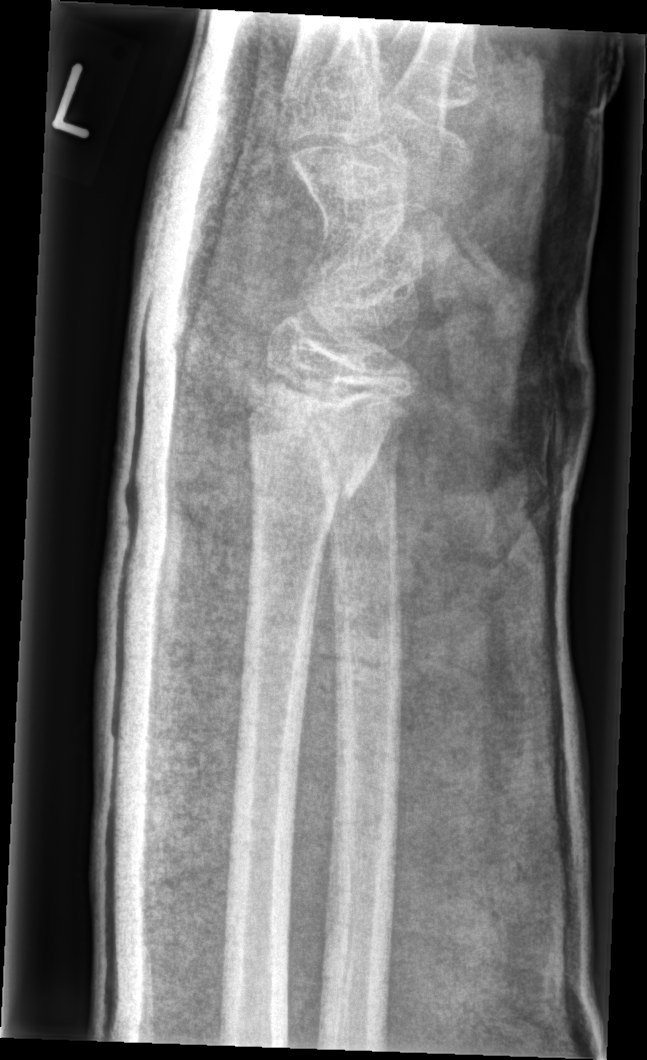

Left wrist plain film, lat projection, age 11.3 y, girl, follow-up, cast in situ, image width 93.2 mm
(coordinates are [x1, y1, x2, y2] in image pixels)
AO code = 23r-M/3.1; 23u-E/7
Fx = 1 @ bbox(242, 388, 403, 514)